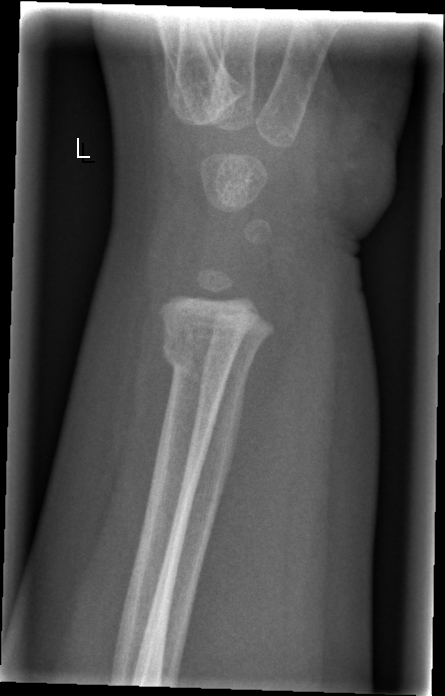 Left pediatric wrist radiograph; lat view; detector: Siemens
fracture: [x1=158, y1=333, x2=240, y2=381]